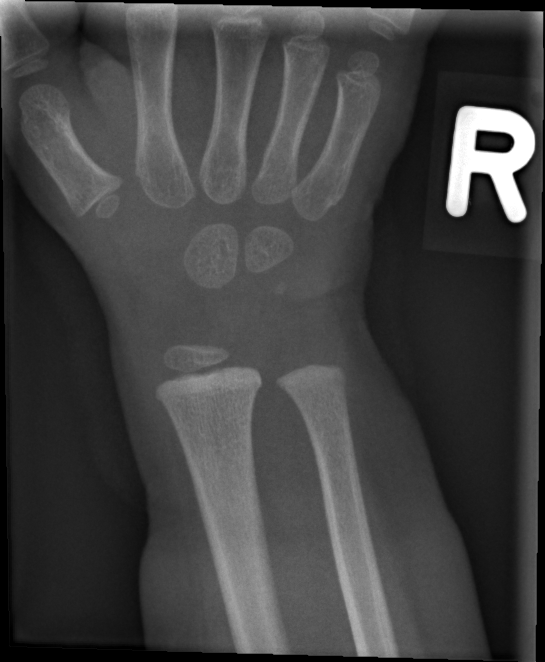

AP · right wrist plain radiograph of the wrist · age 3.4 y, girl.
- Fx: none.